Left wrist XR; PA/AP view; index exam —
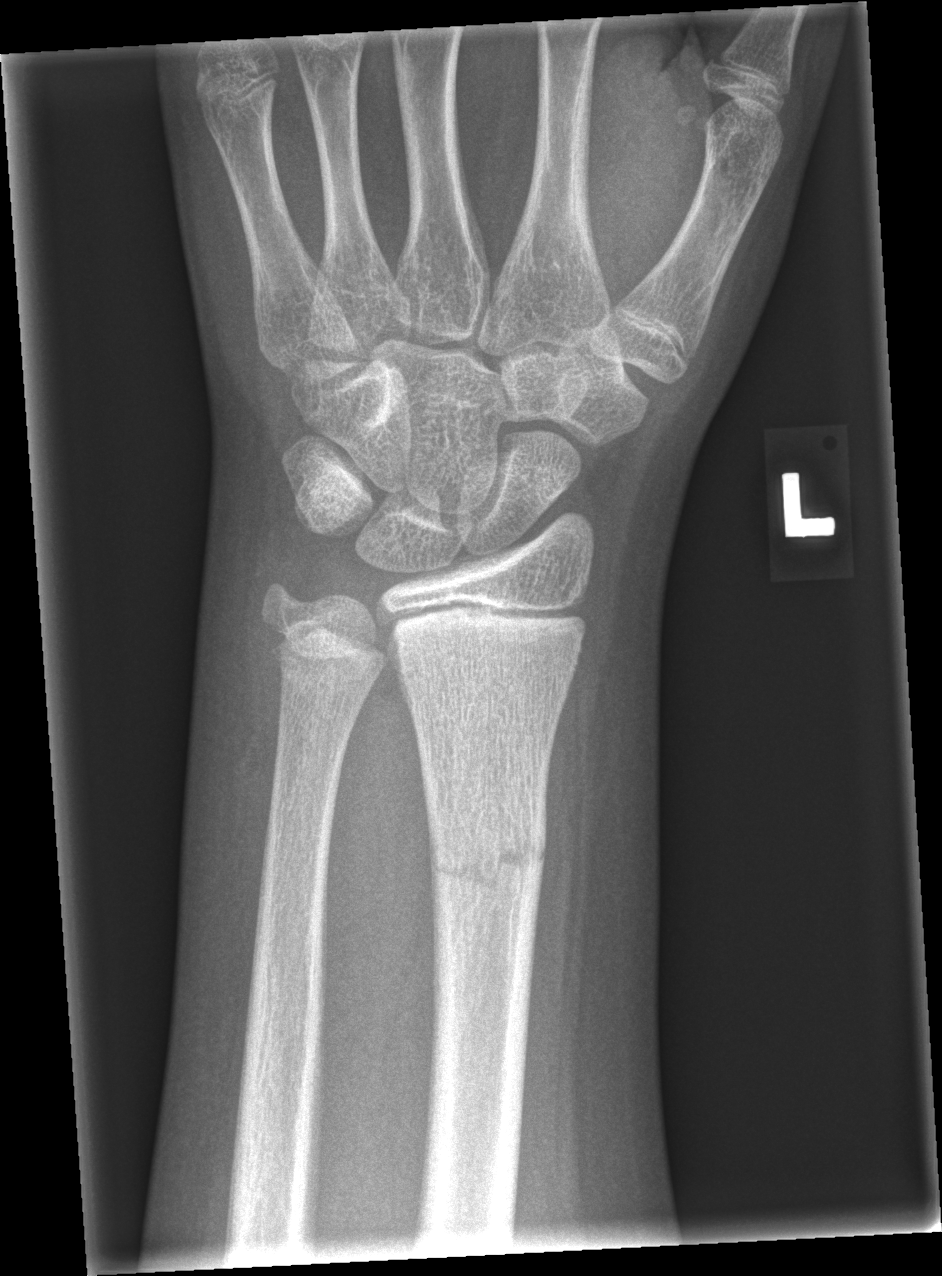

Fx: [421, 802, 552, 905] [255, 602, 390, 694].